Frontal projection | left wrist XR | image 83.2 mm wide
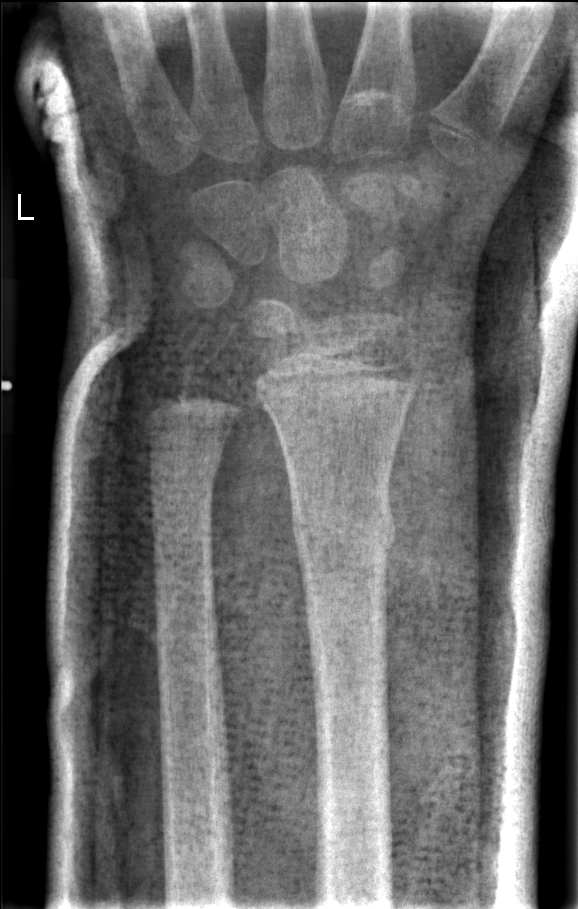
{
  "ao": "23-M/2.1",
  "fracture": "(287, 489, 398, 561); (145, 449, 227, 494)"
}